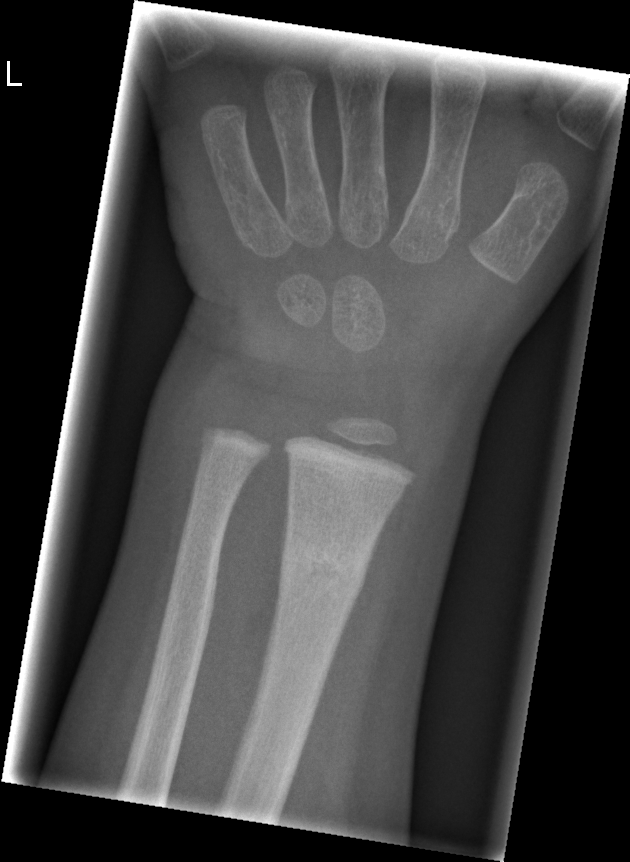 PA/AP projection · L plain radiograph of the wrist.
* Fracture: <274,528>-<374,609>.